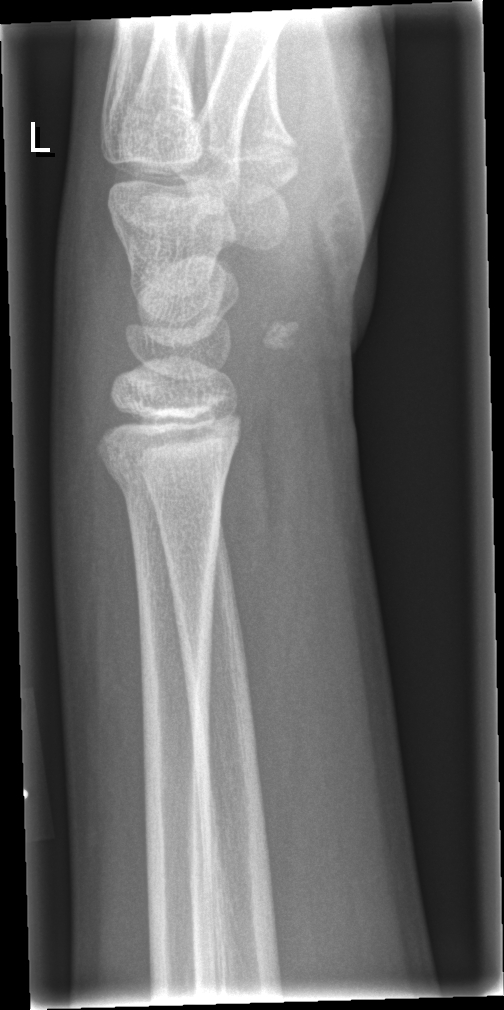

Lt plain radiograph of the wrist; lateral projection —
Bone fracture — (94, 435, 234, 542). Fracture classified AO/OTA 23r-M/2.1.